Lateral projection; Lt wrist plain film; follow-up study —
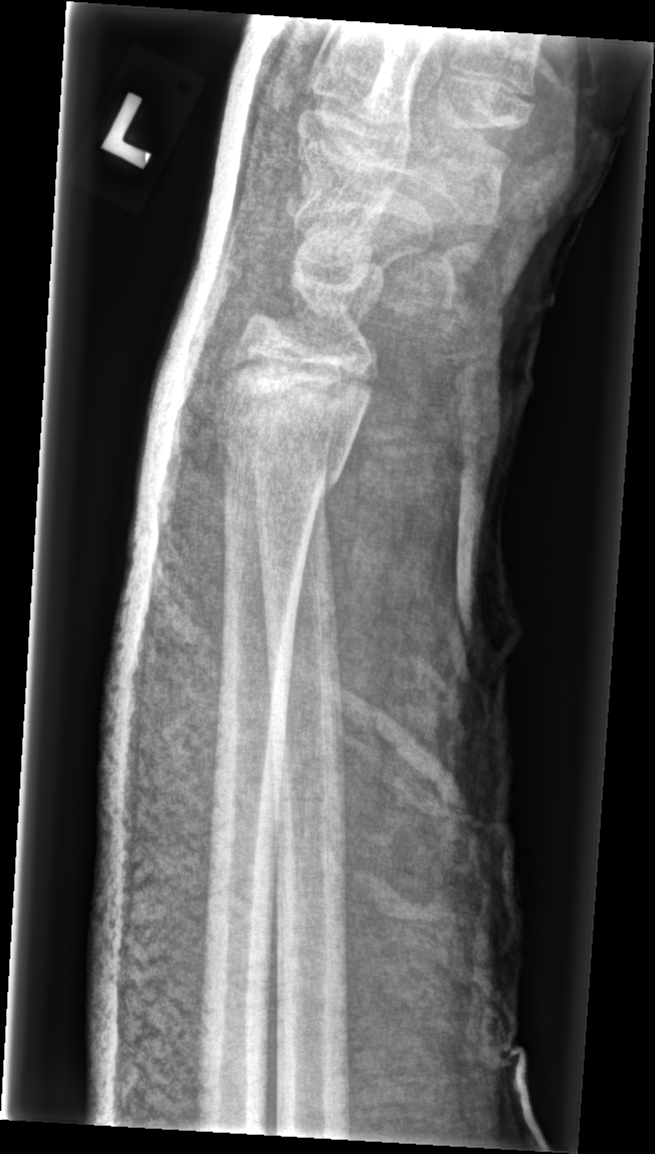

- Fracture classified AO/OTA 23r-M/3.1.
- One Fx at bbox(216, 431, 348, 507).